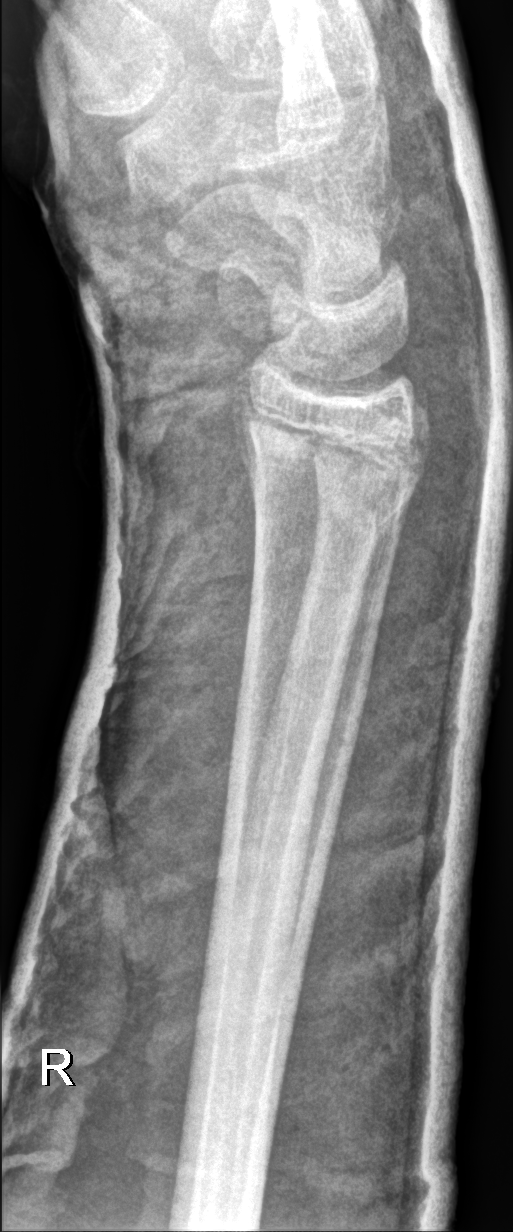 Right wrist XR | lateral view | 16.2y M | follow-up study | cast present | 513 x 1232 px.
Fx: <232,409>-<438,544>